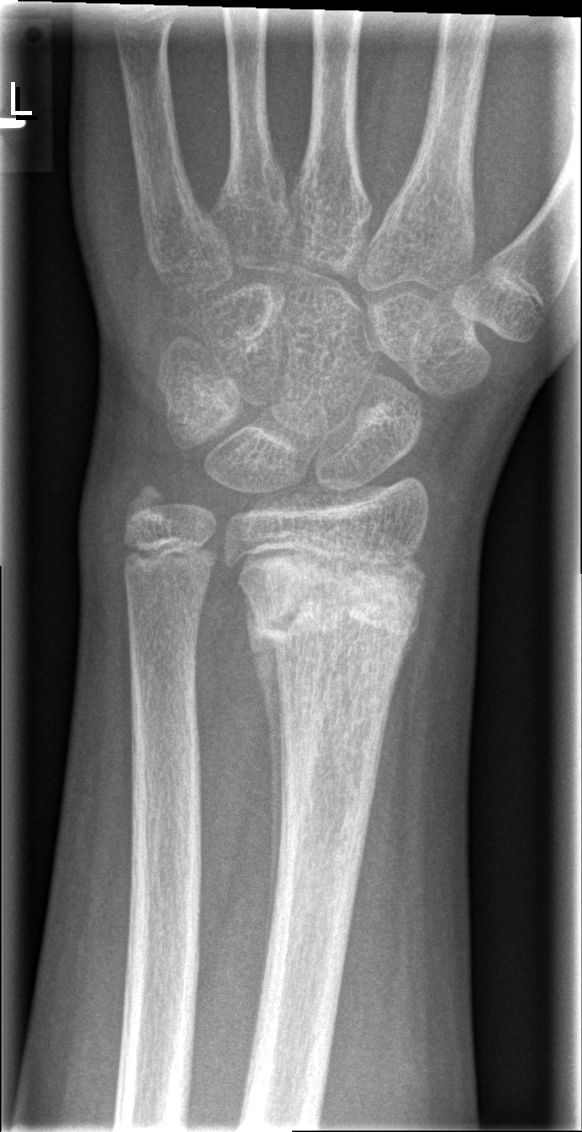

Frontal view; L pediatric wrist radiograph; age 12.3 y, male; acquired on Siemens
AO/OTA classification: 23r-M/3.1; 23u-E/7. Fractures — [243, 560, 429, 648]; [112, 472, 176, 540]. One periosteal new bone at [245, 606, 283, 1012].